Lateral view | right wrist plain film | boy, 13.3 yo | imaged through cast.

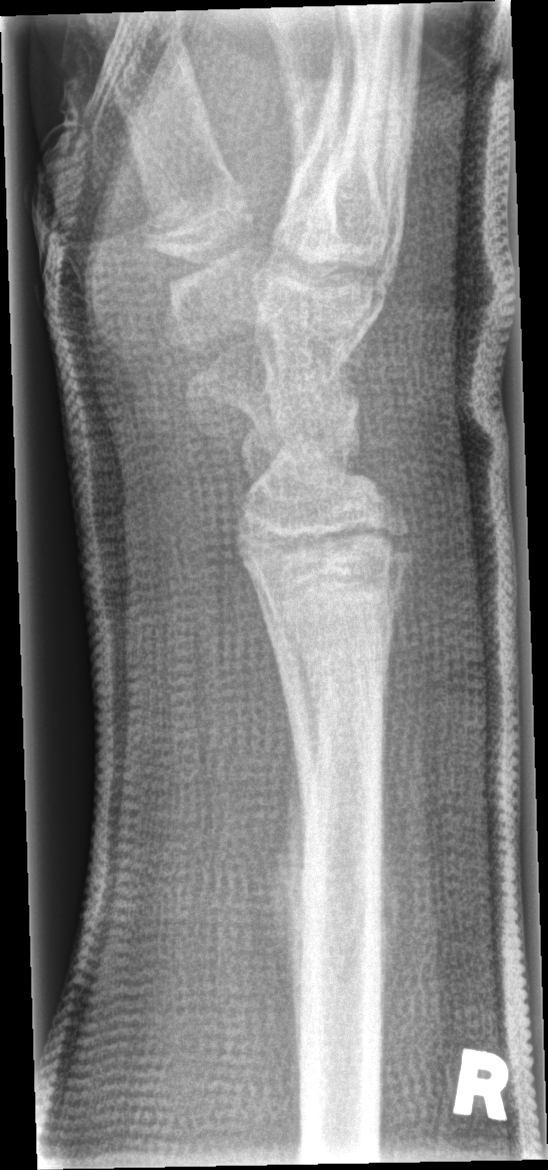

FINDINGS: Periosteal thickening: <273,728>-<308,1146> <379,665>-<400,1073>. One bone fracture at <276,842>-<401,969>.